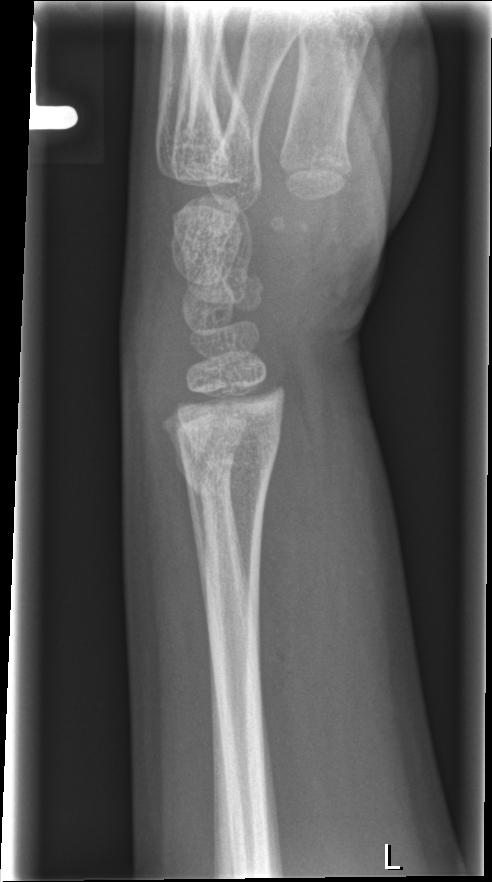 Lat · Lt pediatric wrist radiograph:
• Fx — <174,422>-<286,510>.
• Fracture classified AO/OTA 23r-M/2.1.